Lat projection · left wrist plain film · pediatric patient (male, age 11.4) · imaged through cast · Siemens:

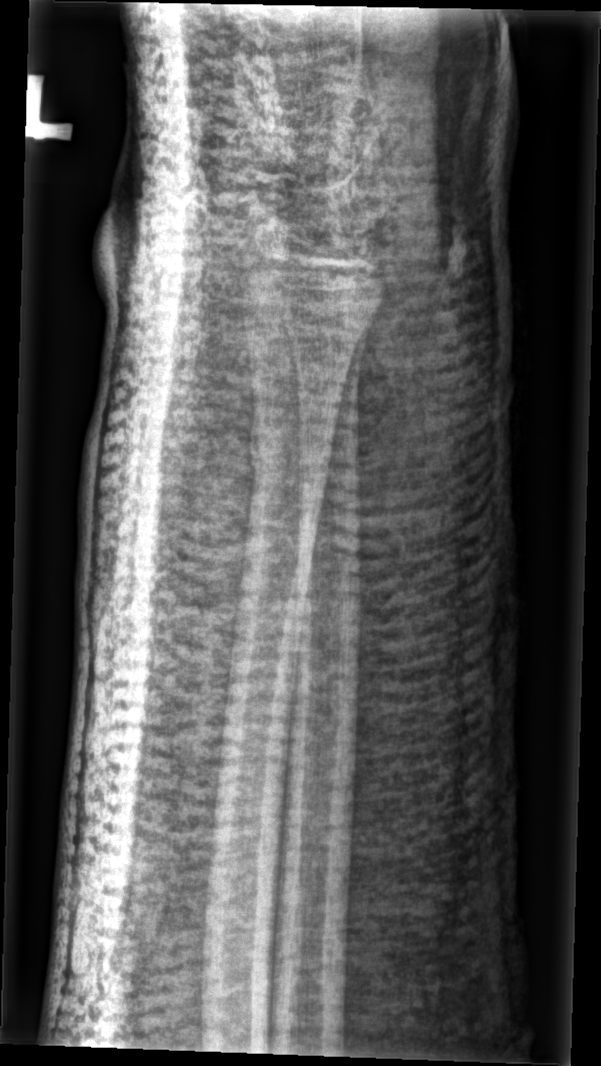
No Fx annotated.